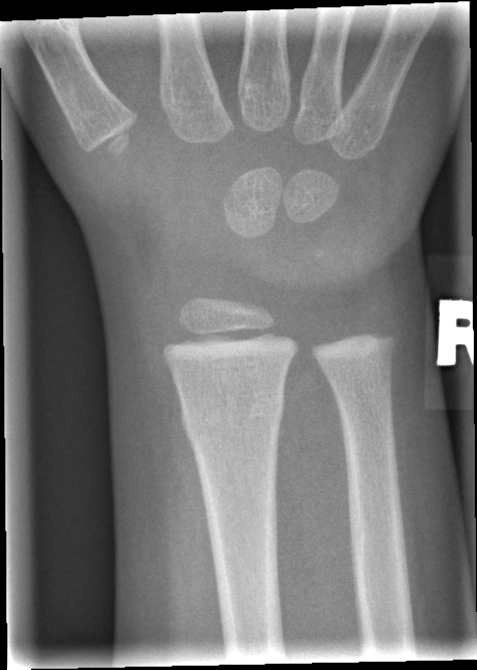
PA/AP; Rt pediatric wrist radiograph:
FINDINGS — Fx identified at 179 389 287 439.